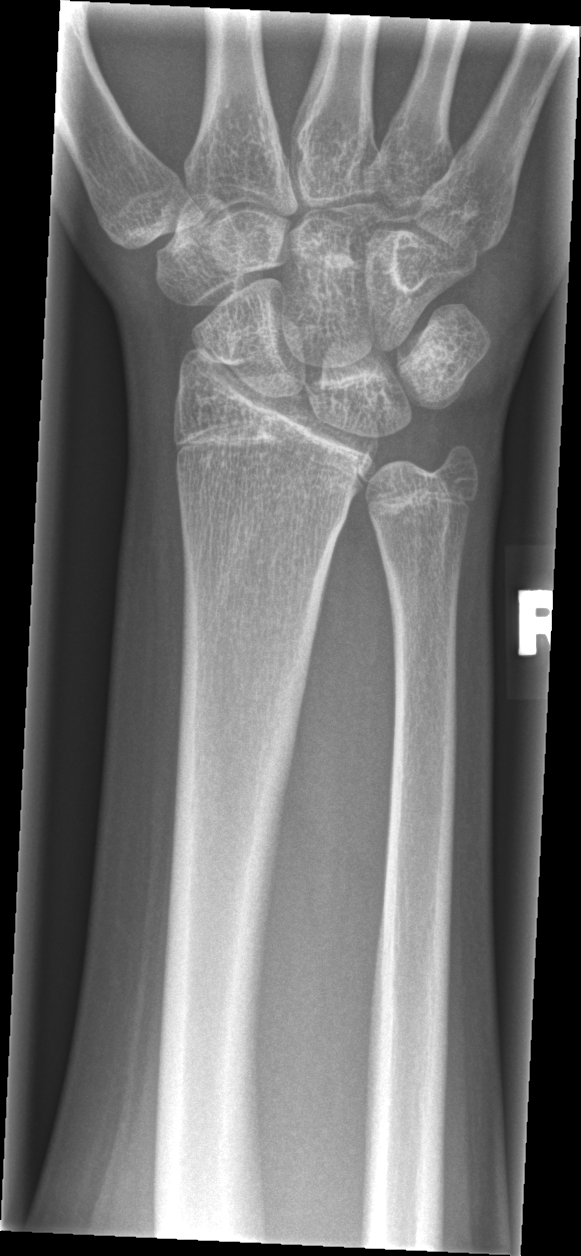

Frontal view, right wrist plain radiograph of the wrist, image size 581x1256
No fracture bounding box.